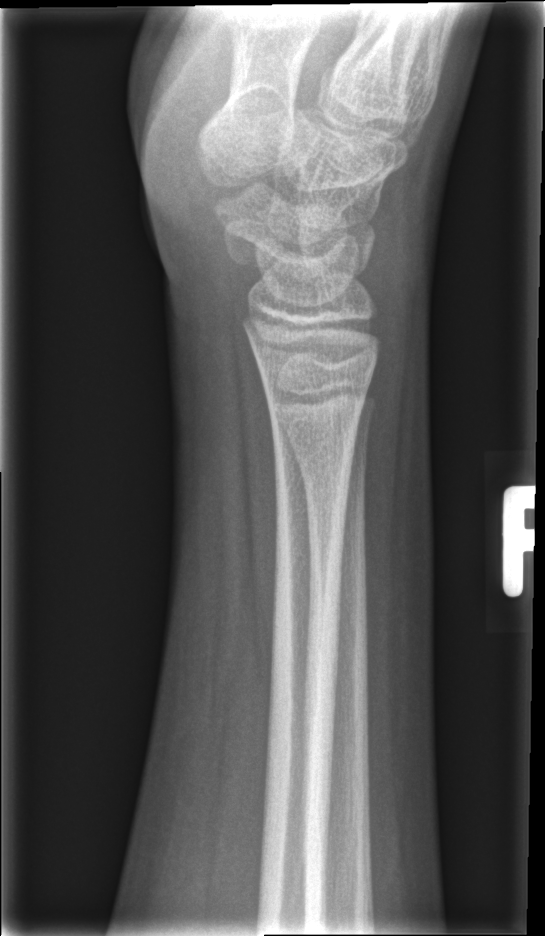 R wrist plain film · lat · initial study
• Fx: none.